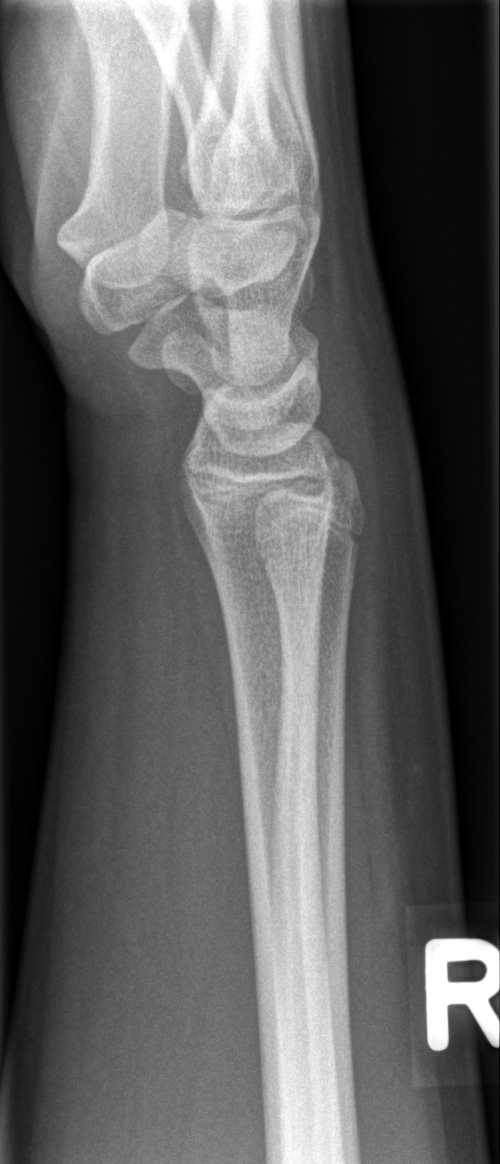
Lat projection, right wrist plain radiograph of the wrist, 500 by 1164 pixels:
No fracture labeled.